Right wrist XR · posteroanterior · follow-up study:
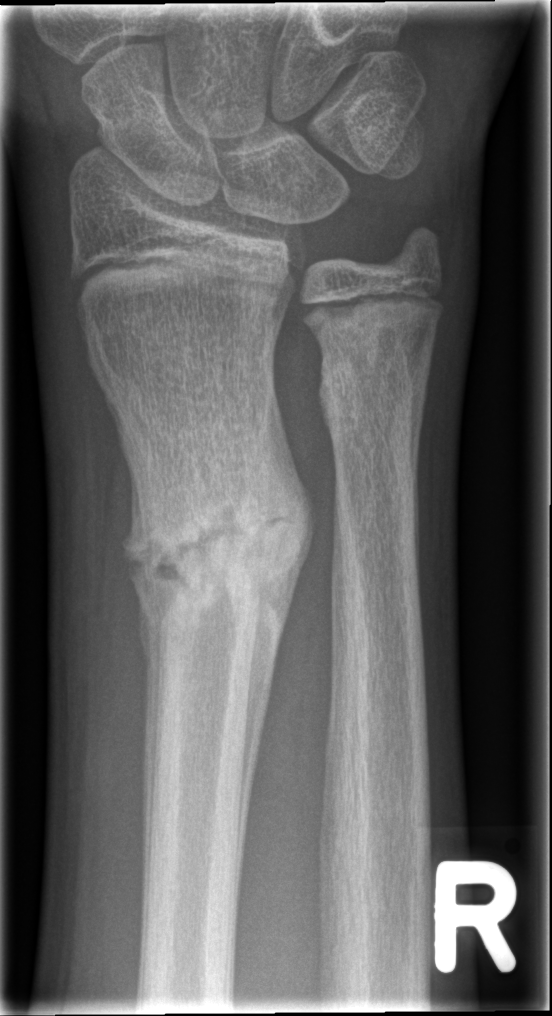
Bone fracture = (left=119, top=483, right=289, bottom=616), (left=315, top=308, right=426, bottom=441)
Periosteal thickening = (left=236, top=381, right=312, bottom=923) (left=125, top=536, right=181, bottom=885) (left=407, top=306, right=440, bottom=509)
AO/OTA = 23-M/3.1